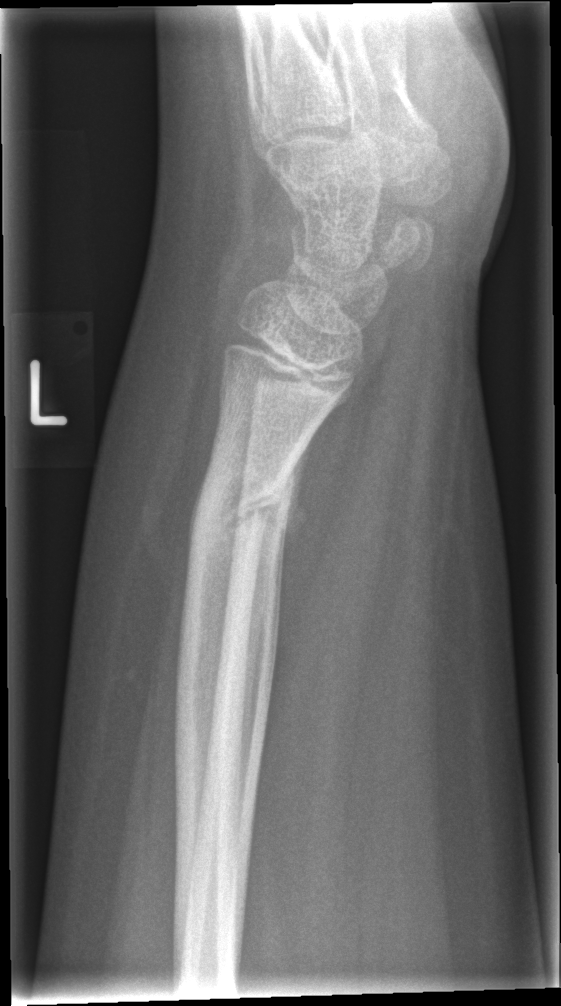

Lt wrist X-ray · lateral · age 9 y, boy · Siemens · 80.8 mm image width · 561 by 1006 pixels:
Bounding boxes in image-pixel xyxy. Osteopenic. Bone fracture — [x1=182, y1=454, x2=301, y2=557]. AO/OTA classification: 23-M/2.1.